Rt wrist XR | lat projection | image width 91.0 mm —
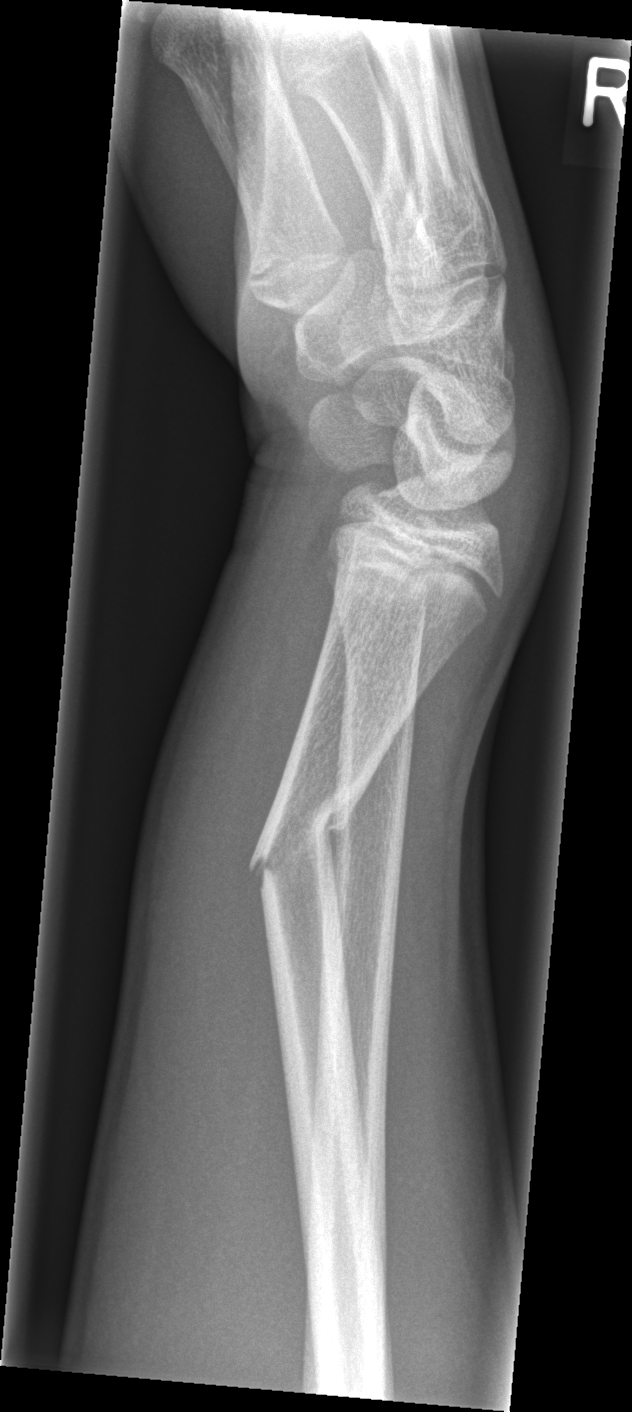

(bounding boxes in image-pixel xyxy)
Fracture: 1 @ (left=245, top=796, right=358, bottom=897)
AO/OTA: 22r-D/4.1; 23u-E/7